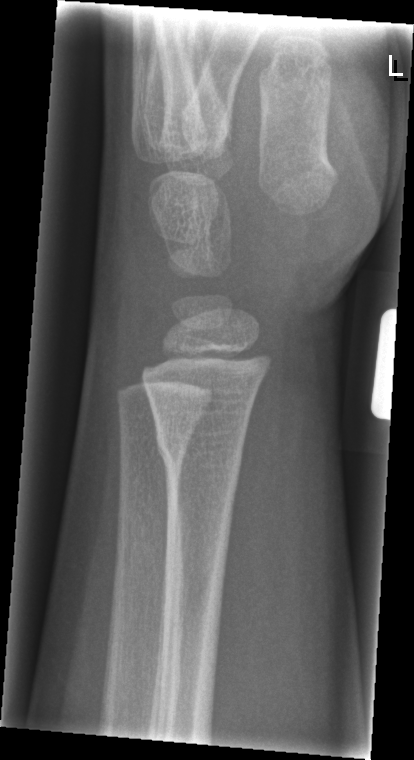
Left wrist plain film; lat projection; 7.8-year-old boy; Siemens —
FINDINGS — One bone fracture at 151 422 246 487. AO code 23r-M/2.1.